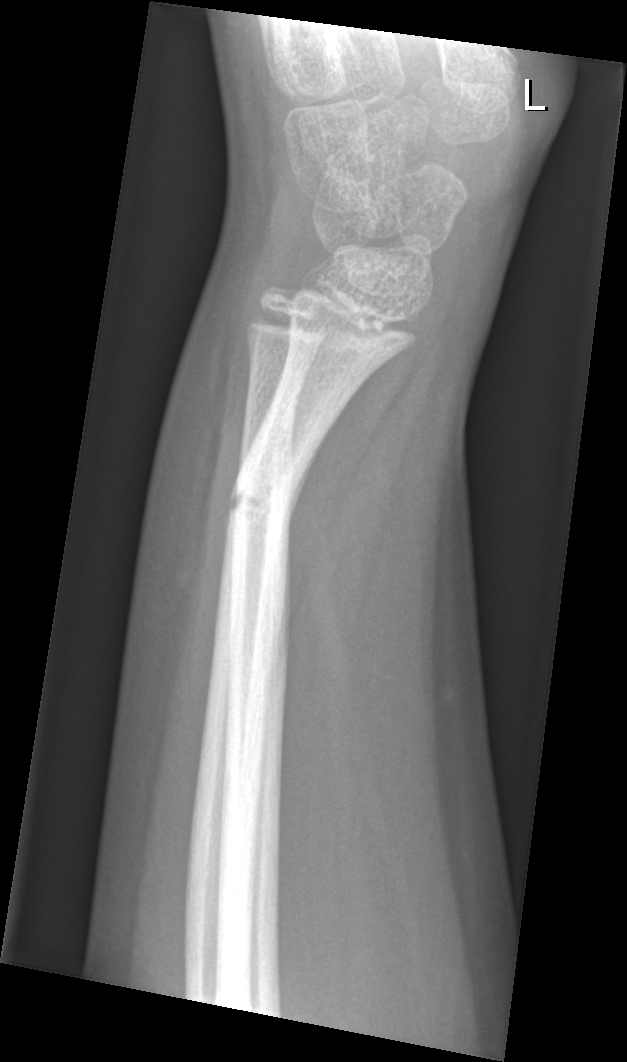
Left wrist plain film; lateral; 10-year-old male:
Q: Bone density?
A: Osteopenic
Q: Locate any fractures.
A: Bone fracture — <221,456>-<300,545>
Q: What is the AO/OTA classification?
A: AO code 23r-M/3.1; 23u-M/2.1